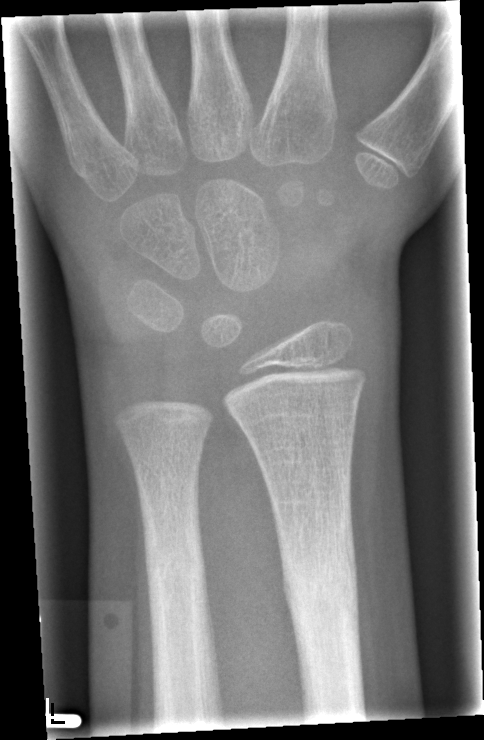 PA/AP projection | L wrist XR | age 6.9 y, male:
- Osteopenic.
- Fx — (left=276, top=508, right=368, bottom=671) (left=140, top=510, right=214, bottom=622).